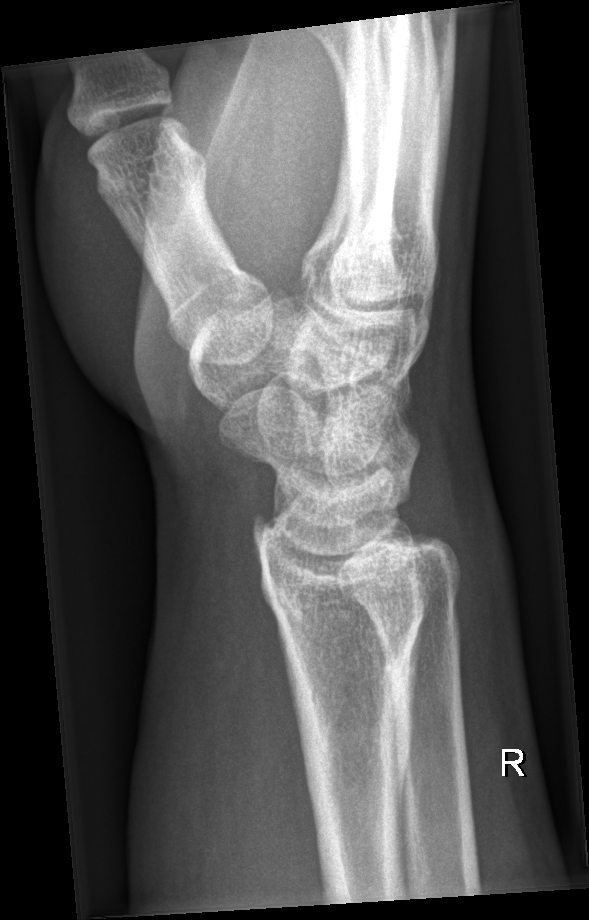

Right wrist plain film · lateral projection · follow-up study.
{
  "fracture": "282 631 426 811"
}